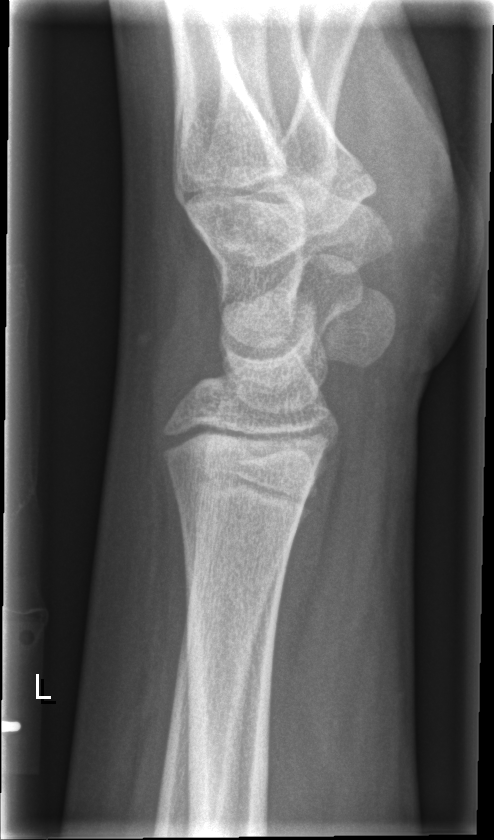 Lateral, left wrist plain film, 71.1 mm image width:
{
  "fracture": "none labeled"
}